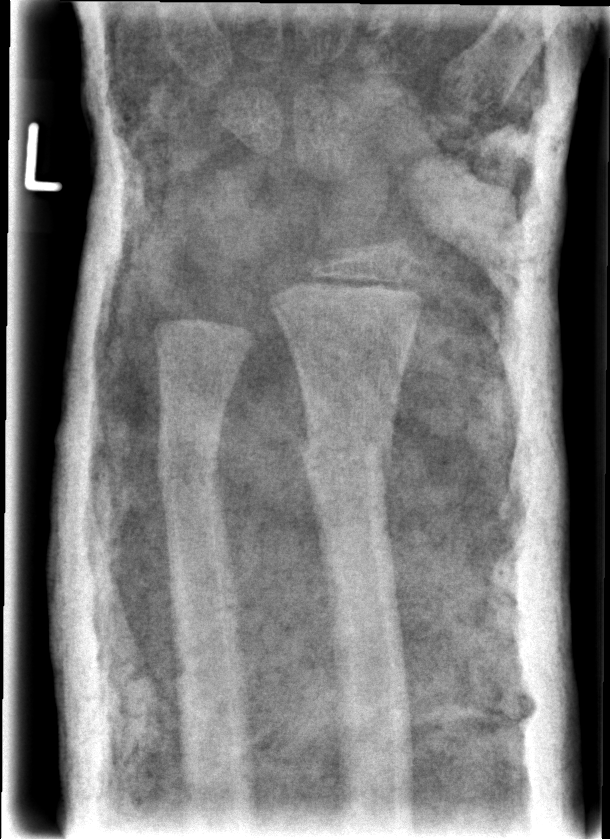

Left wrist plain film | frontal projection | cast in situ —
• Coordinates are [x1, y1, x2, y2] in image pixels.
• Bone fractures — [296, 422, 396, 487], [154, 440, 226, 503].